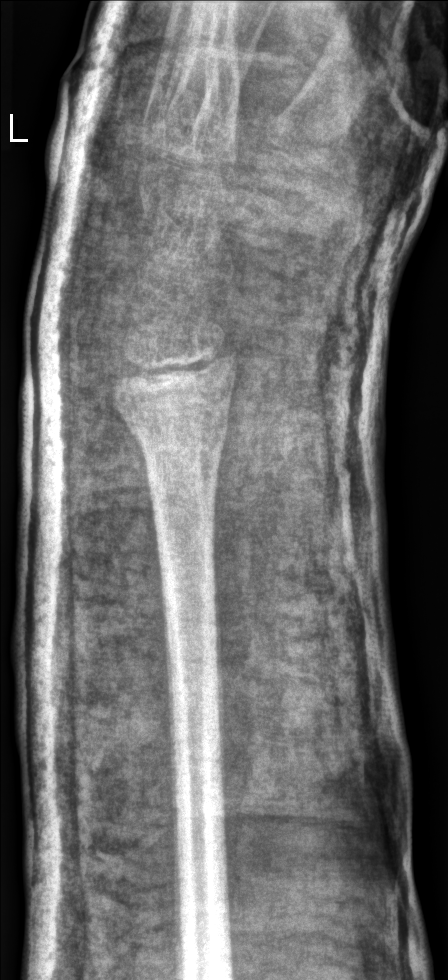

Lat; left wrist radiograph; 7.9-year-old female
  # pixel coordinates, top-left origin, xyxy
  fracture: 1 @ (left=113, top=386, right=232, bottom=476)